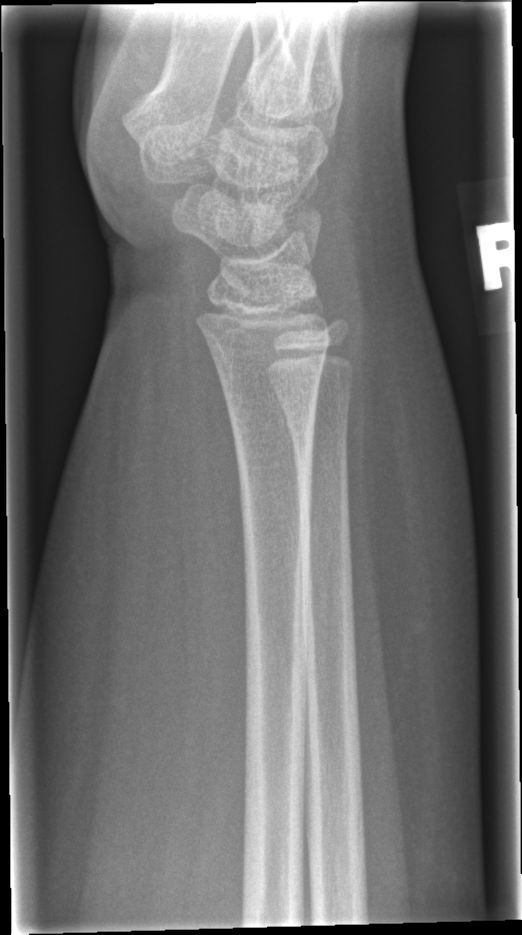 Right plain radiograph of the wrist; lat; initial study.
Fx = none labeled